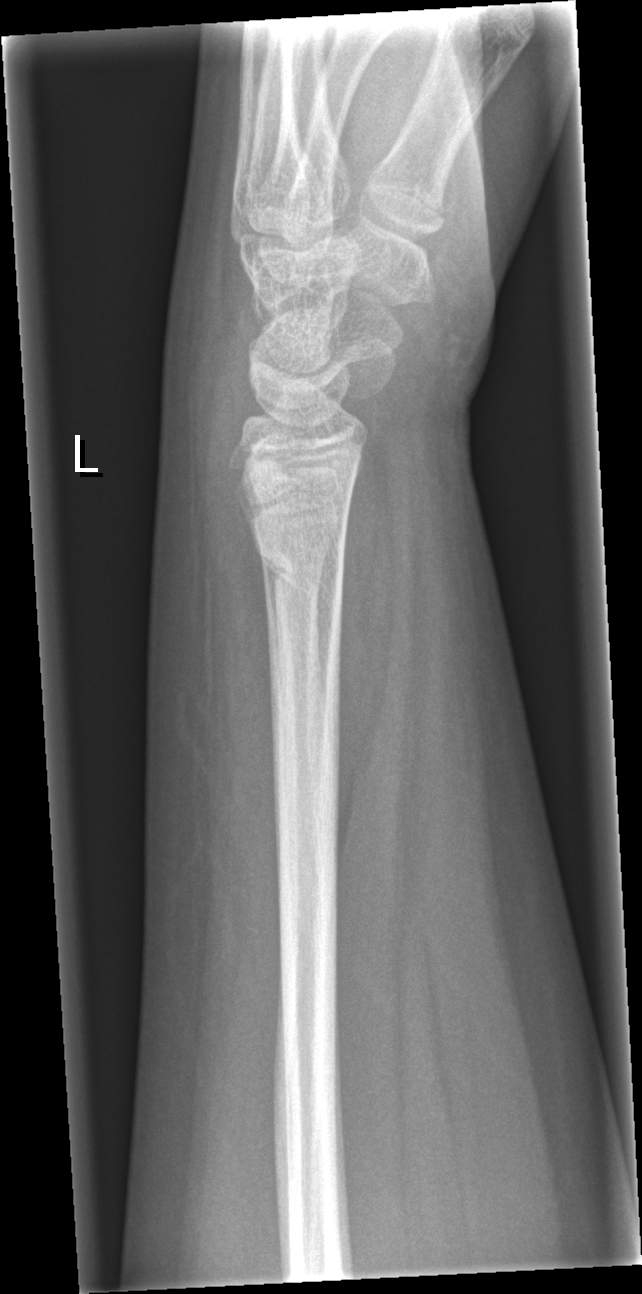

Lateral projection; left wrist X-ray; 10.7y F; index exam; detector: Siemens; 642x1294.
Boxes as x1,y1,x2,y2 (top-left / bottom-right, pixel units).
AO/OTA classification: 23r-M/2.1; 23u-E/7.
Bone fracture: [248, 530, 346, 620].
One pronator sign at [328, 428, 401, 874].